Lateral projection | right wrist XR | boy, 6.4 yo | cast present.
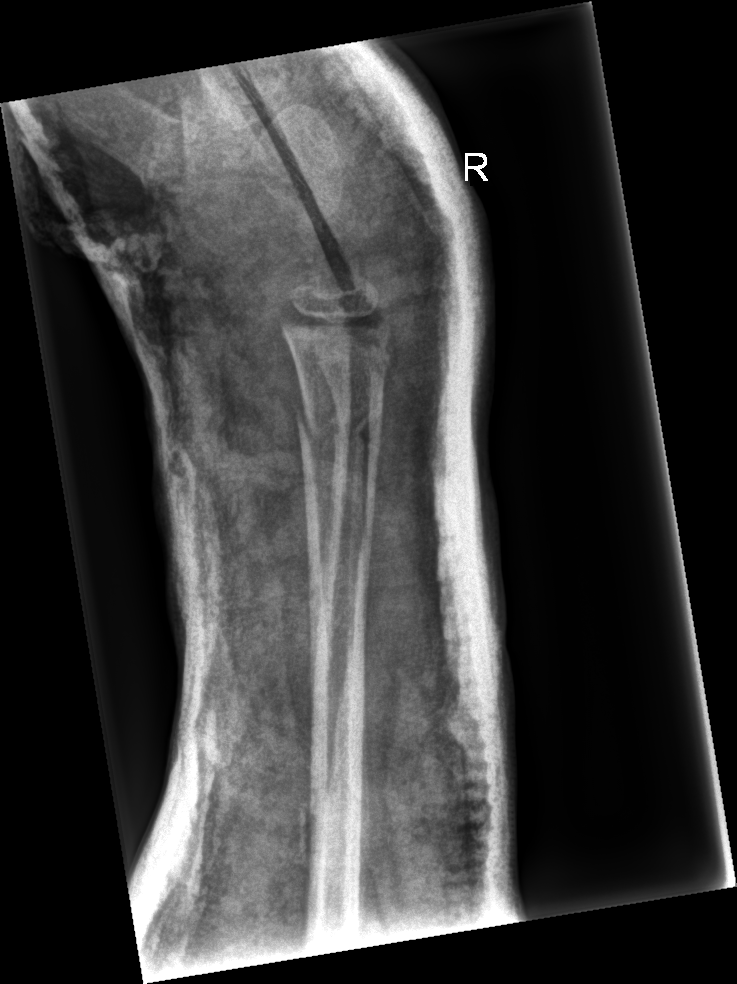
{"fracture": "bbox(291, 396, 386, 461)", "ao": "23r-M/3.1; 23u-M/2.1"}